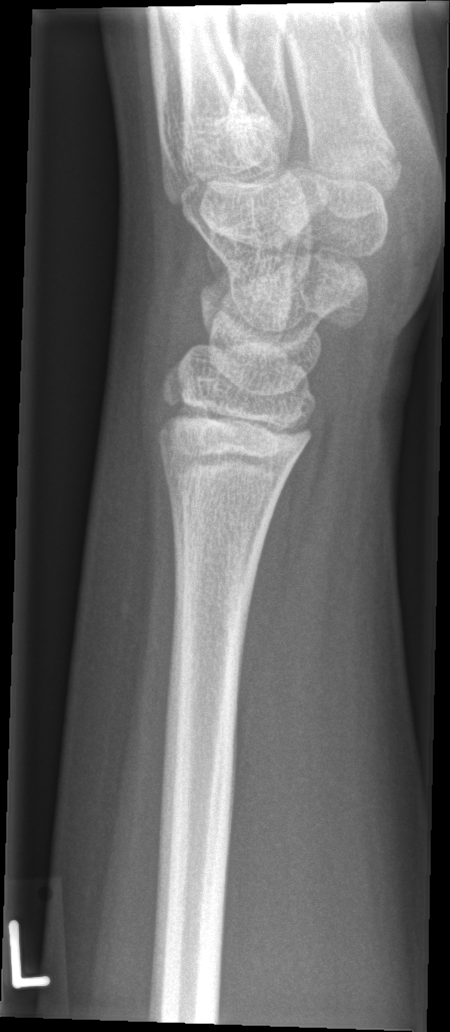 Lat | Lt wrist radiograph | 10.6y M | Siemens —
bone fracture = none labeled